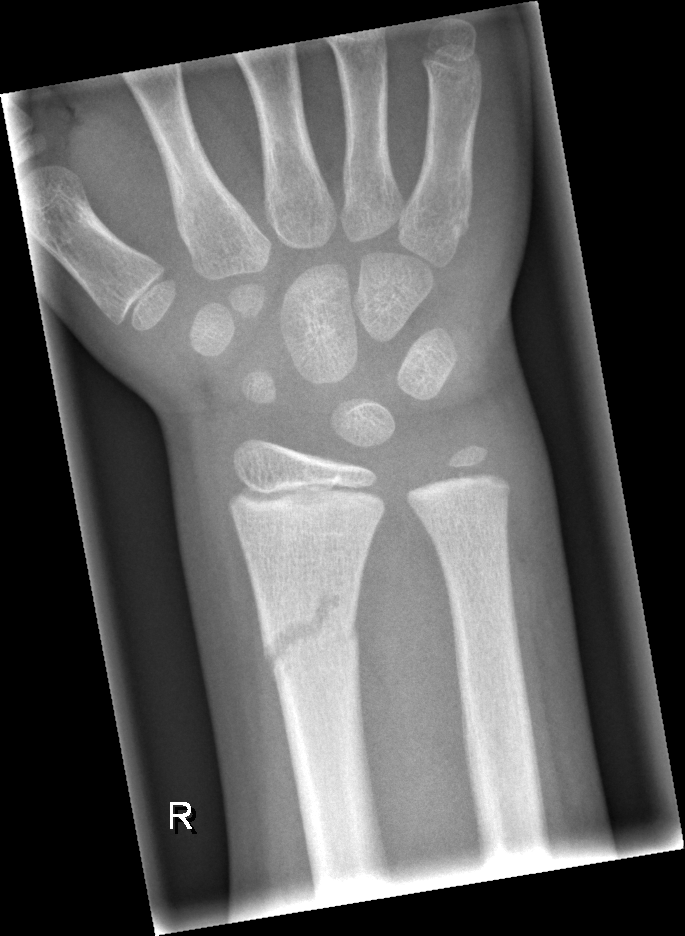

Frontal projection · right wrist X-ray · image 98.6 mm wide
Bone fracture: (left=260, top=586, right=362, bottom=691).